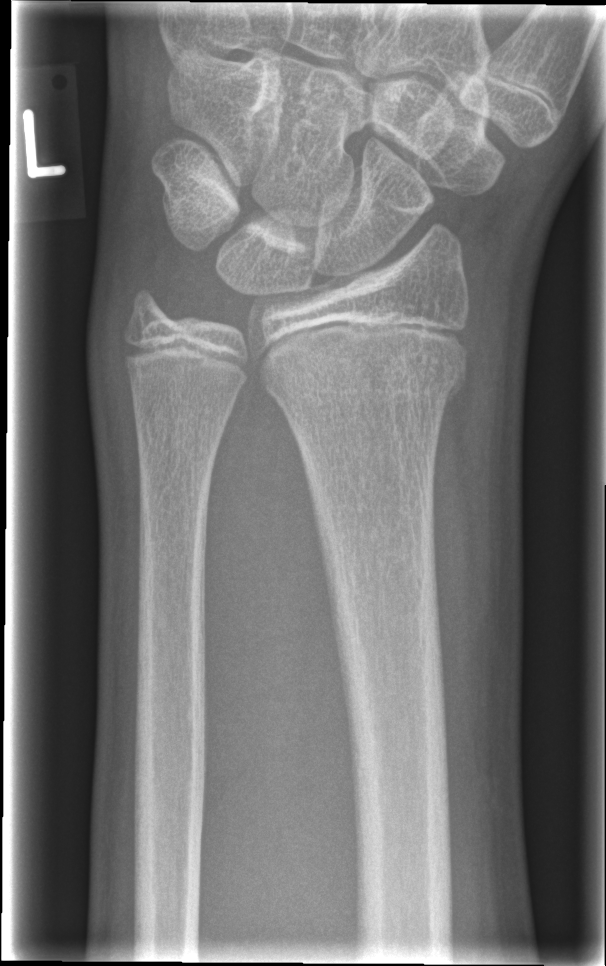 Frontal, left wrist radiograph, 16.1-year-old boy, image size 606x966 —
Q: What is the AO/OTA classification?
A: AO/OTA classification: 23r-M/3.1
Q: Locate any fractures.
A: Bone fracture — <259,333>-<472,407>